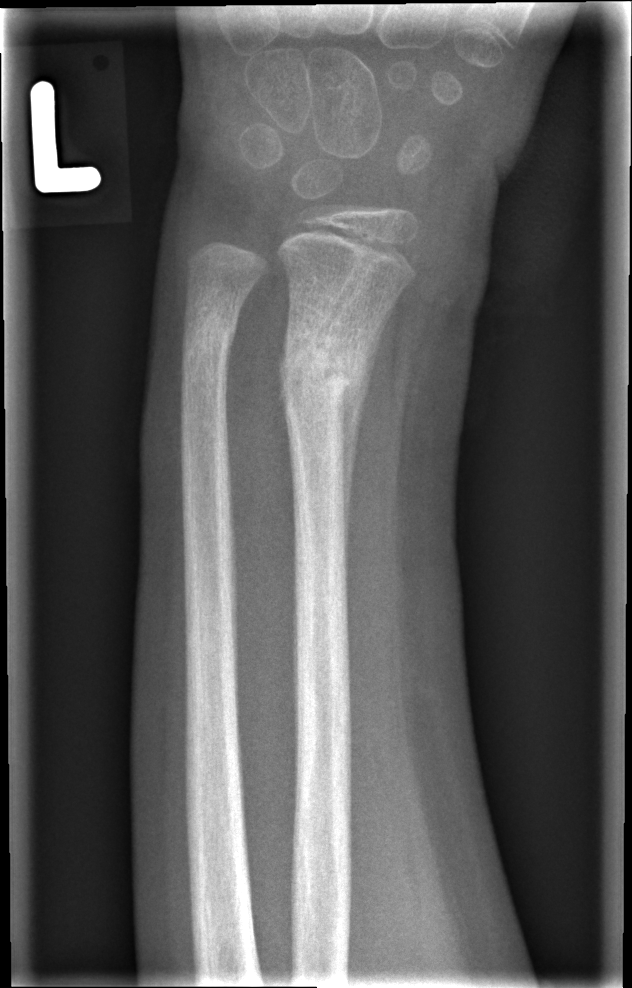 PA; Lt wrist XR; 6y F; Siemens; image 91.0 mm wide —
AO/OTA classification: 23r-M/3.1; 23u-M/2.1.
Fracture: 275,314,372,430
  178,307,239,369.
Periosteal reaction: 341,368,370,530.
Bone anomaly — 316,208,402,342.